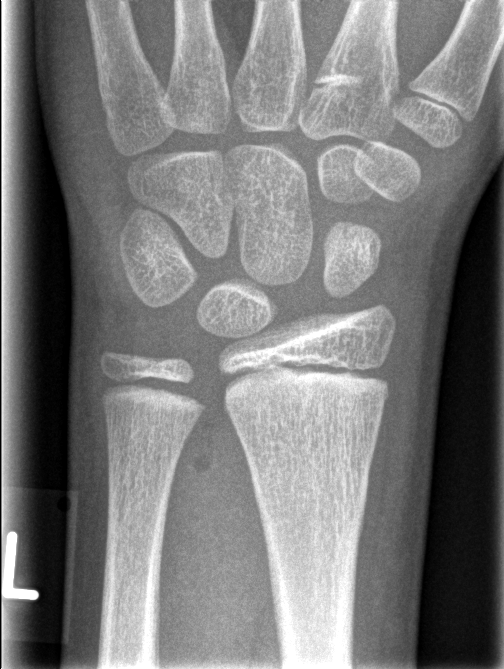

Left pediatric wrist radiograph | AP view | age 11.1 y, boy | presentation radiograph | acquired on Siemens | 504x669 —
(boxes as x1,y1,x2,y2 (top-left / bottom-right, pixel units))
Q: What is the AO/OTA classification?
A: AO/OTA classification: 23r-M/2.1
Q: Locate any fractures.
A: Fx identified at 251,462,373,523